Rt wrist X-ray · lat view · age 10.9 y, female.
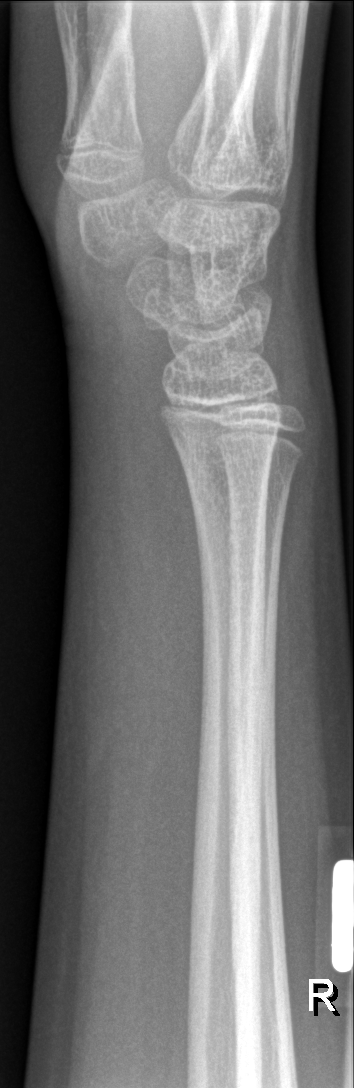

Findings: Fracture: none labeled.